Left wrist radiograph · lateral projection · in cast · 546 x 1032 px.
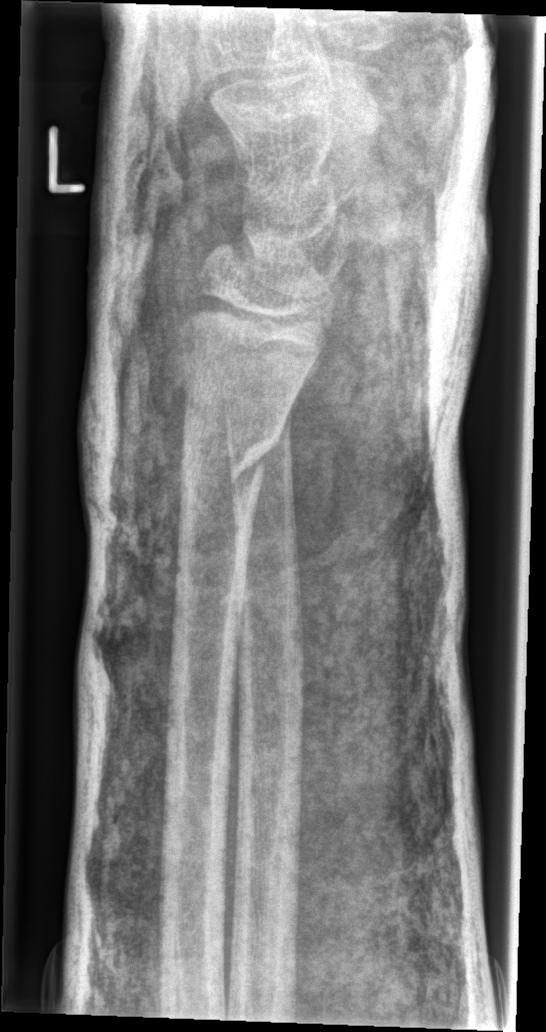 (boxes as x1,y1,x2,y2 (top-left / bottom-right, pixel units))
Q: Locate any fractures.
A: Fracture — <176,404>-<285,518>